Lt pediatric wrist radiograph; lateral:
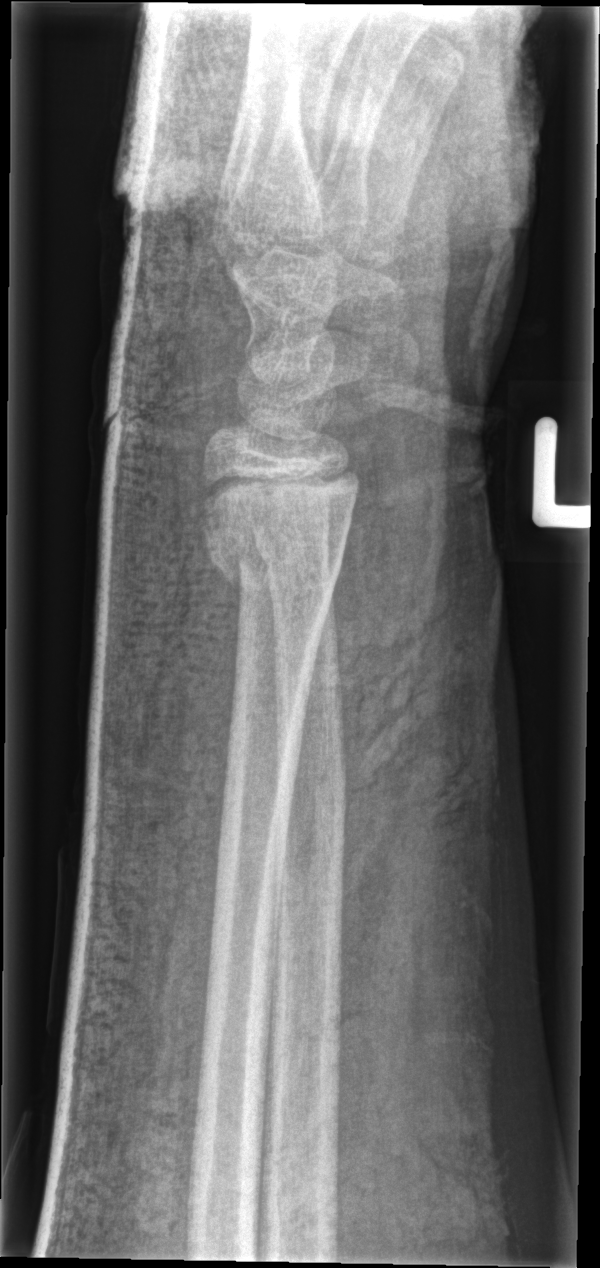
Bounding boxes in image-pixel xyxy.
Fracture: 201 499 354 605.
AO/OTA classification: 23r-M/3.1; 23u-M/2.1; 23u-E/7.